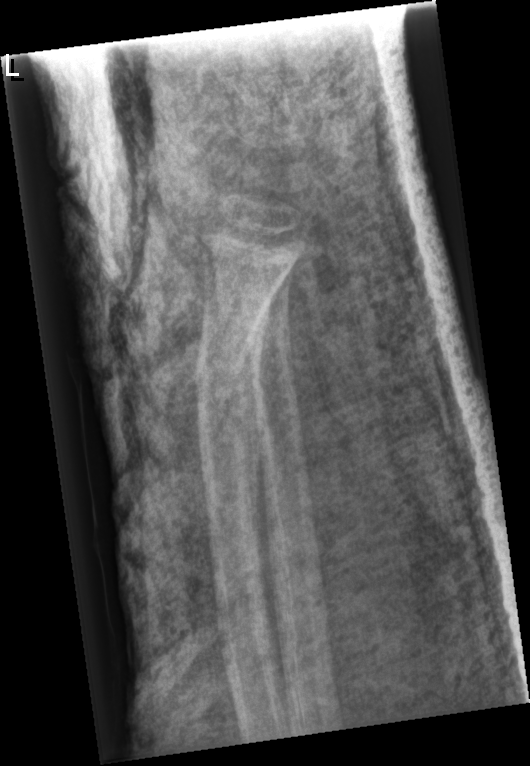 Lat projection; Lt wrist XR; pediatric patient (girl, age 5.1); follow-up; cast in situ; Siemens:
(boxes as x1,y1,x2,y2 (top-left / bottom-right, pixel units))
Fracture = 1 @ bbox(188, 321, 272, 438)
AO code = 23r-M/3.1; 23u-M/2.1